PA projection; right plain radiograph of the wrist: 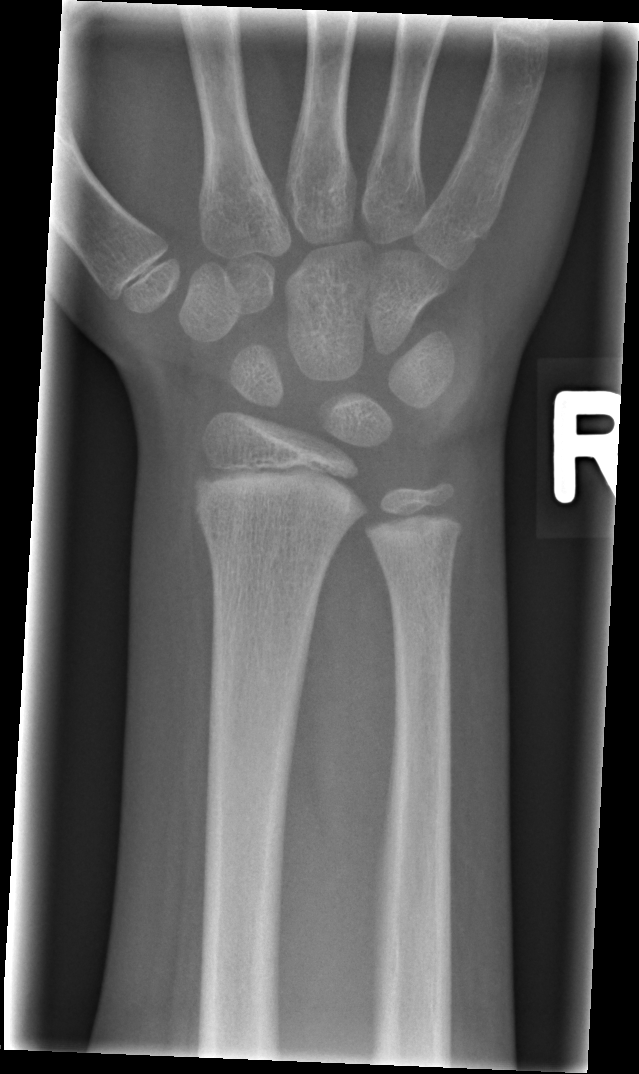

Fx = none labeled